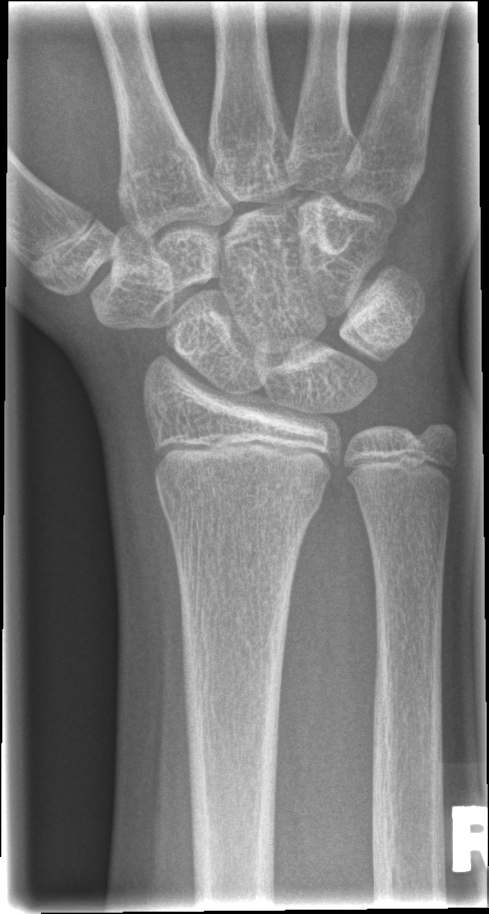 PA projection | Rt pediatric wrist radiograph | pediatric patient (girl, age 12.4) | presentation radiograph | image width 70.4 mm | 489 by 914 pixels
* AO code 23r-M/2.1.
* One fracture at [x1=155, y1=472, x2=327, y2=529].